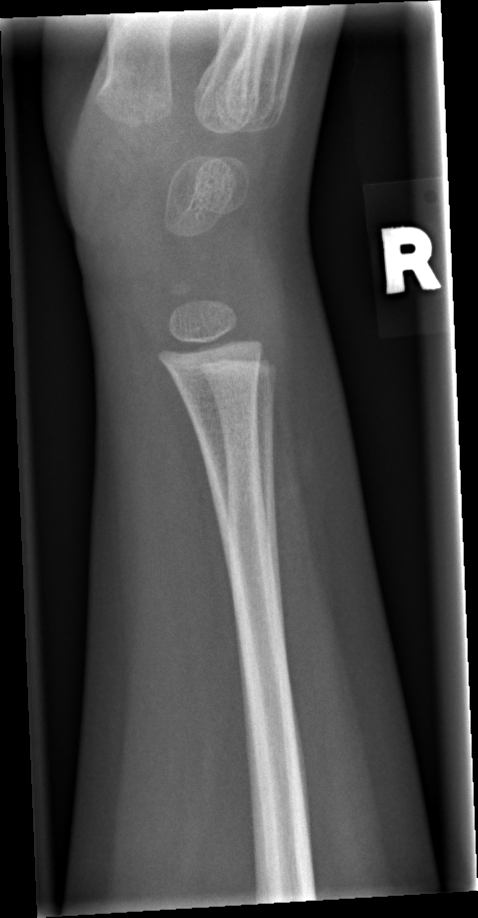 Lateral; right plain radiograph of the wrist
  fracture: none labeled